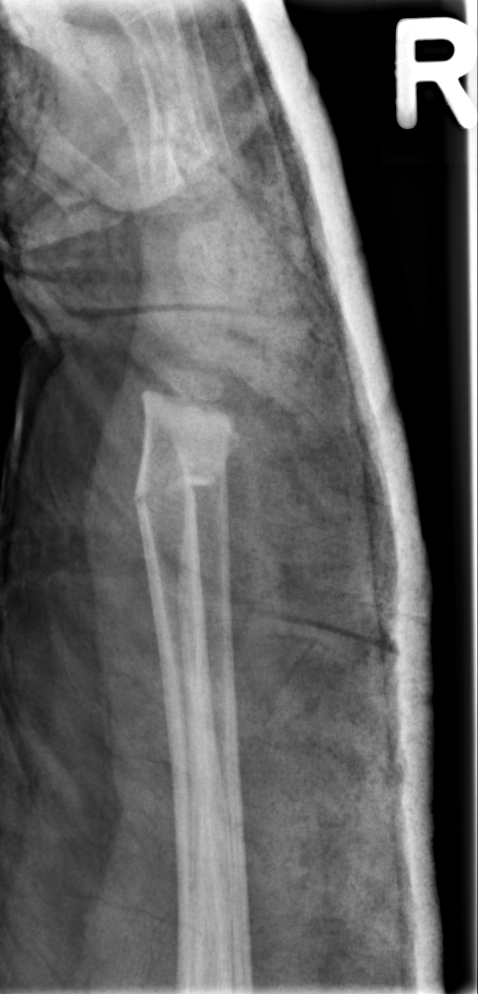

Lateral projection | Rt plain radiograph of the wrist | cast in situ | Siemens.
- Fx identified at bbox(129, 459, 226, 519).